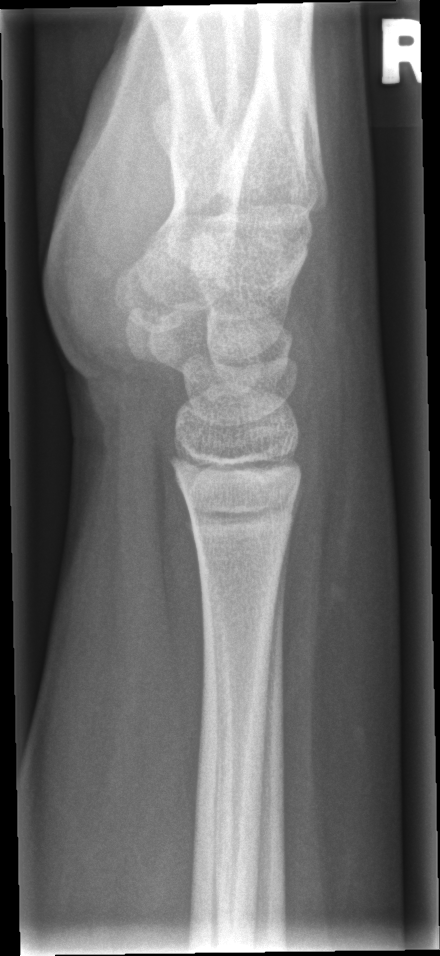

Right wrist plain film | lateral projection | age 10.8 y, boy | image 63.4 mm wide:
Fracture = none labeled